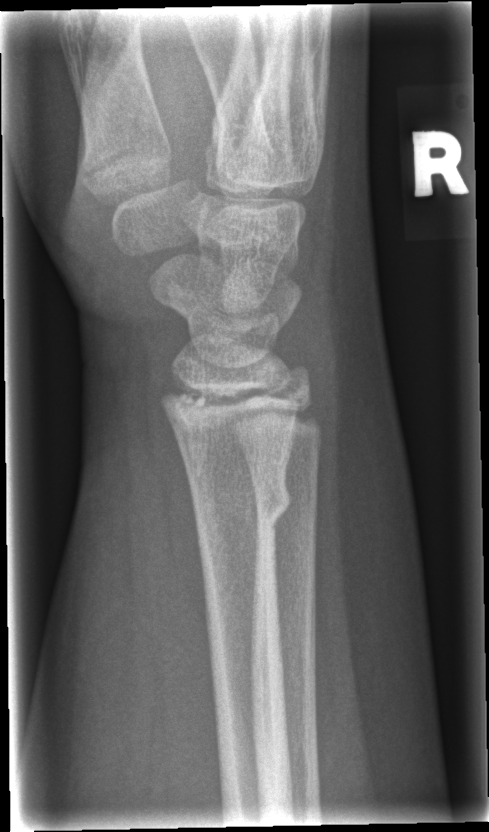
Lat; R wrist radiograph; presentation radiograph —
(boxes as x1,y1,x2,y2 (top-left / bottom-right, pixel units))
Q: AO code?
A: Fracture classified AO/OTA 23r-M/2.1
Q: Locate any fractures.
A: Fx identified at (193, 473, 294, 532)